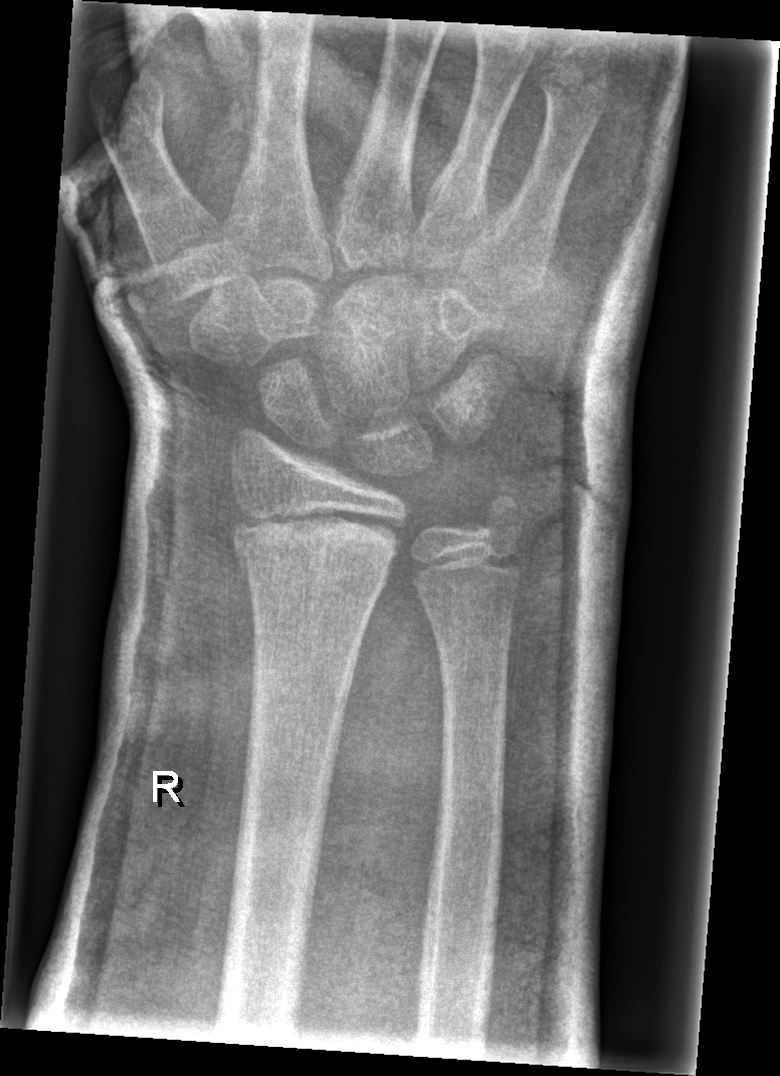 Right pediatric wrist radiograph, frontal projection.
{
  "_coords": "boxes as x1,y1,x2,y2 (top-left / bottom-right, pixel units)",
  "fracture": "[229, 499, 402, 592], [469, 482, 533, 544]"
}